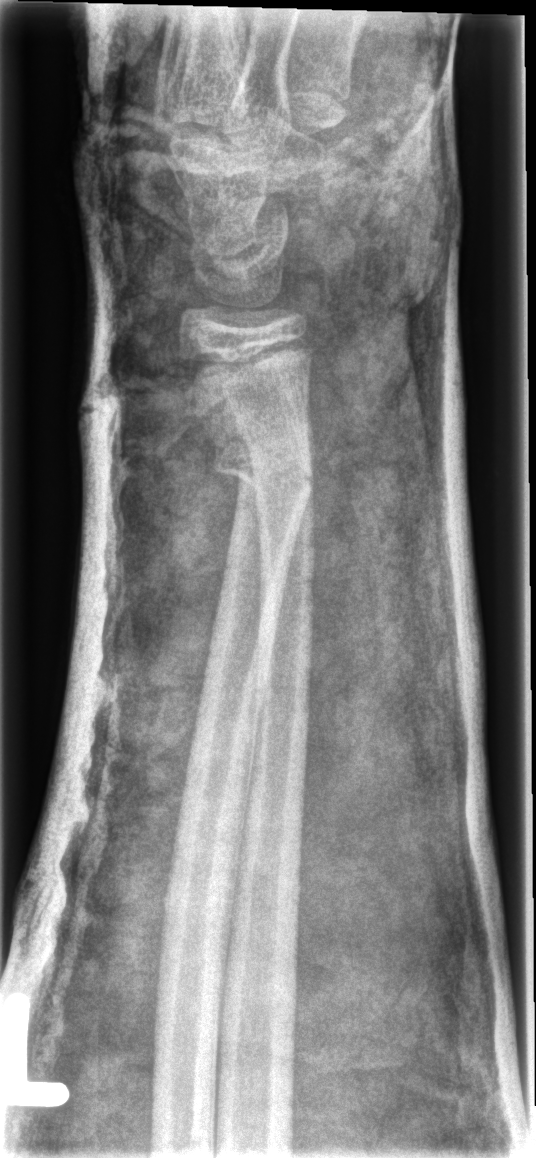

Lat · left wrist radiograph · 9.1y F · follow-up · 77.2 mm image width · 536 by 1158 pixels
Fx — 204 439 318 500. AO code 23r-M/3.1; 23u-M/2.1.